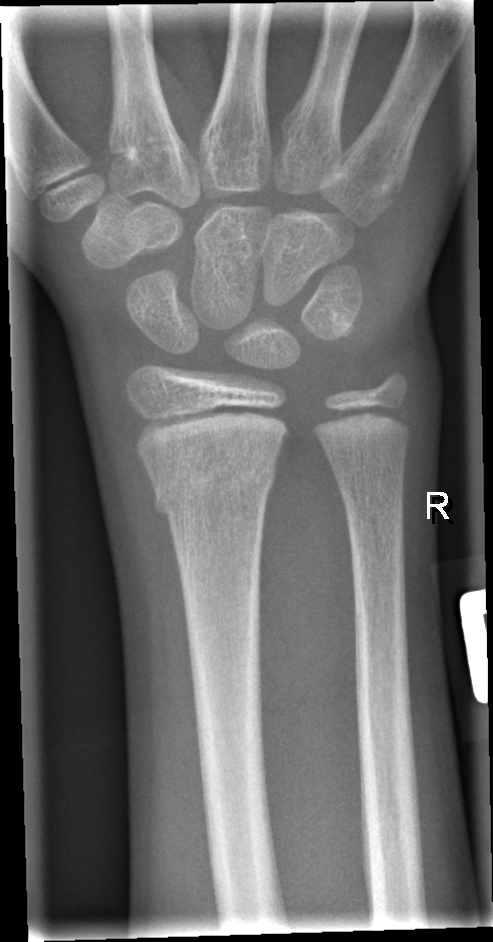

Right wrist plain film | frontal view | 8.9-year-old female | subsequent exam | detector: Siemens:
Findings: Fx — [x1=148, y1=457, x2=279, y2=516].